PA/AP view, left wrist plain film, boy, 15.2 yo: 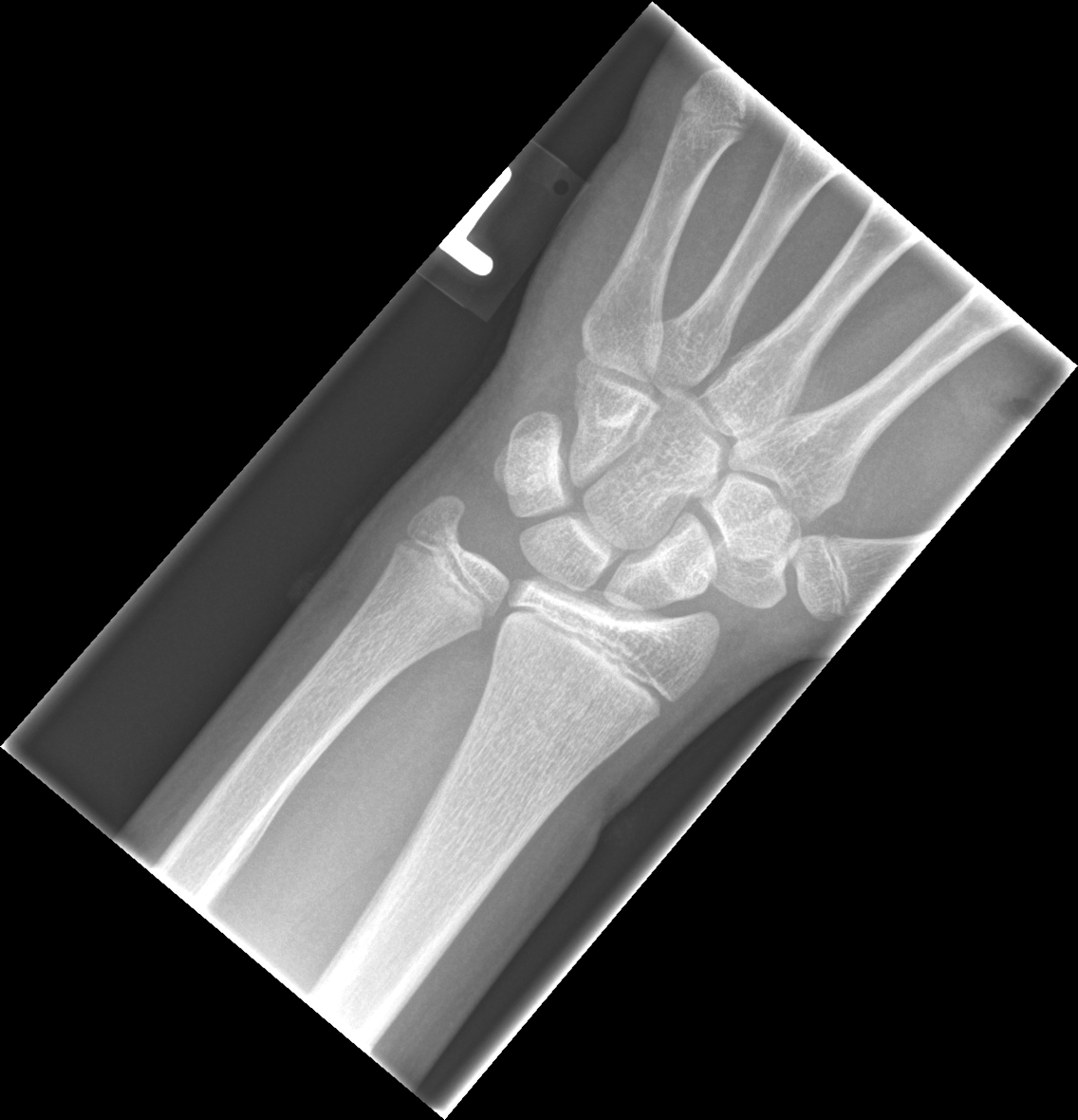
Bone fracture = none labeled